Lat, right wrist radiograph, 52.4 mm image width:

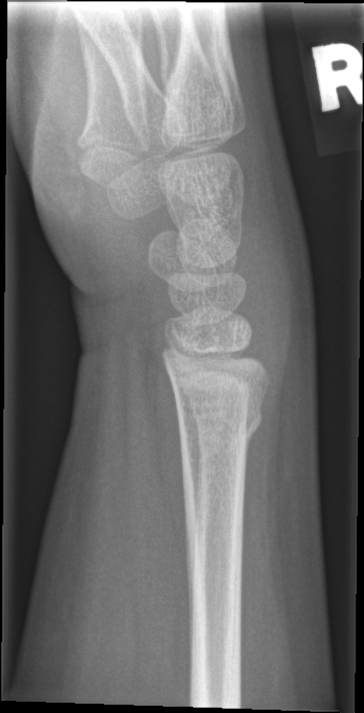

One fracture at <172,400>-<266,448>.
AO code 23-M/2.1.